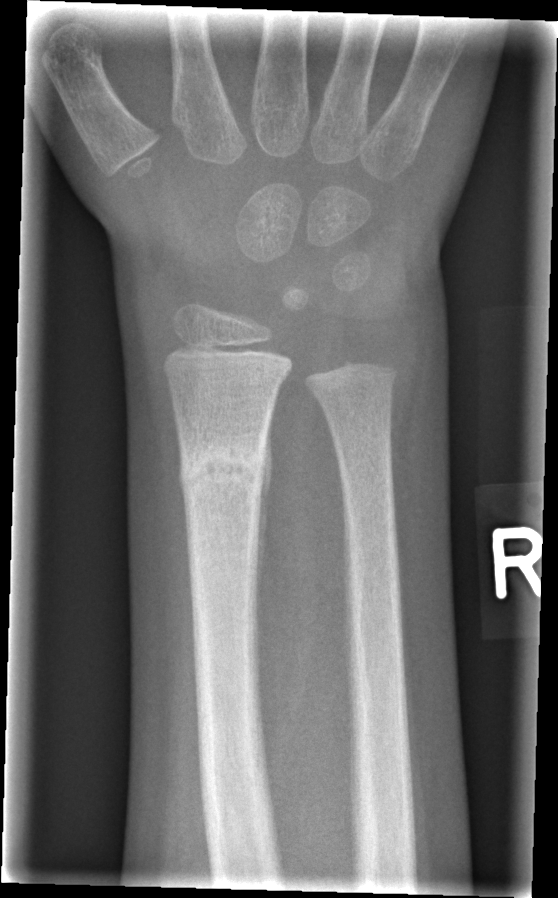

Right wrist plain film; PA; male, 4.1 yo —
Boxes as x1,y1,x2,y2 (top-left / bottom-right, pixel units).
One fracture at 176 432 267 499.
Decreased bone density (osteopenia).
AO code 23r-M/3.1.
One periosteal new bone at 252 411 274 641.